Frontal, R pediatric wrist radiograph, 6.1y M, follow-up, imaged through cast

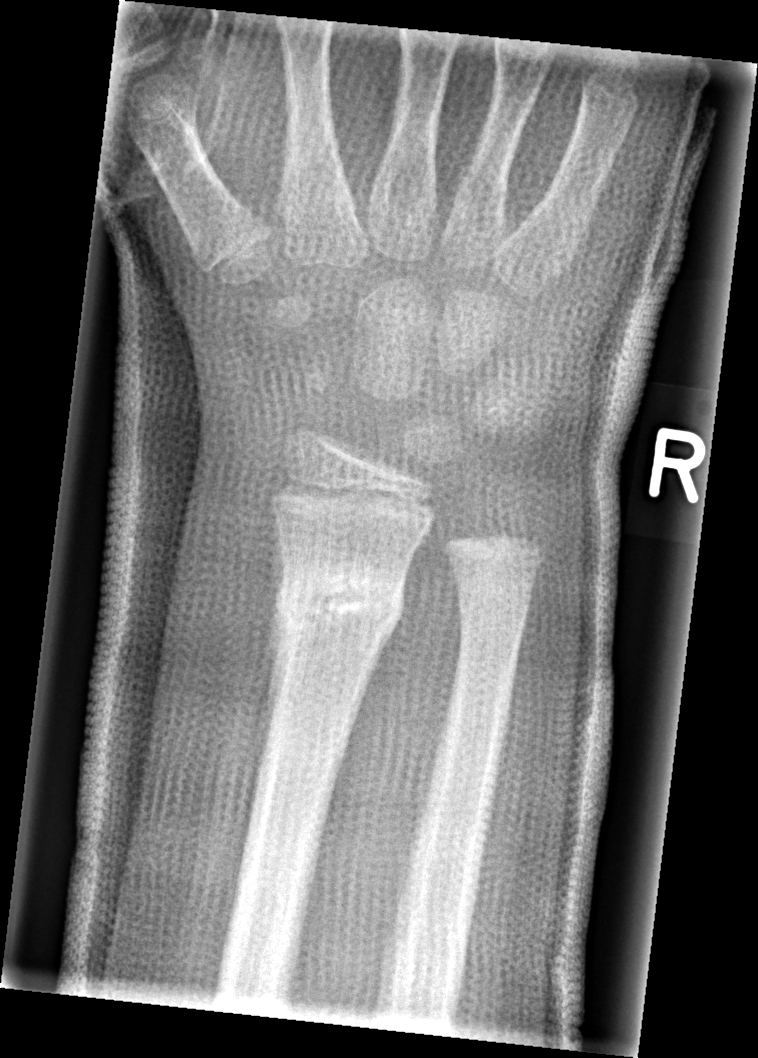
FINDINGS: (boxes as x1,y1,x2,y2 (top-left / bottom-right, pixel units)) Fracture: 264,558,406,648 | 450,575,535,635. AO/OTA classification: 23r-M/3.1; 23u-M/2.1.